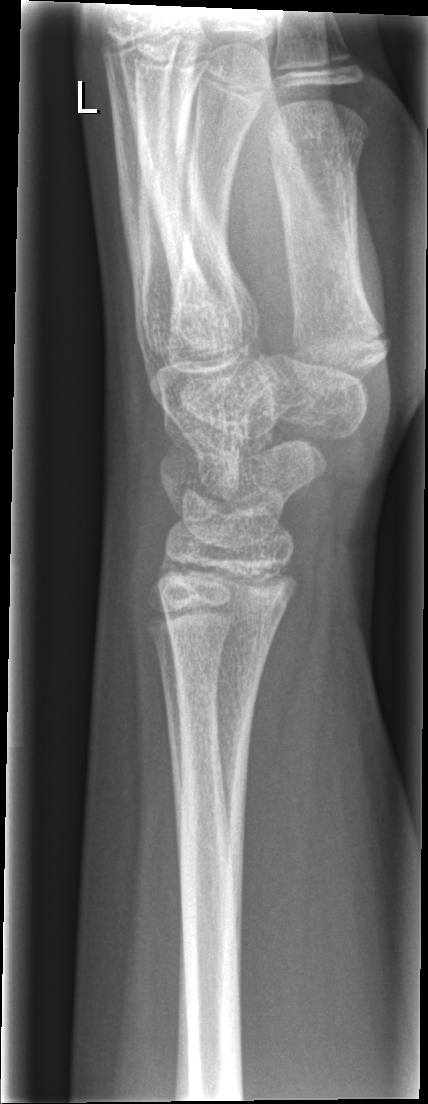
Lat view · L plain radiograph of the wrist · 428x1104 —
{
  "fracture": "none labeled"
}